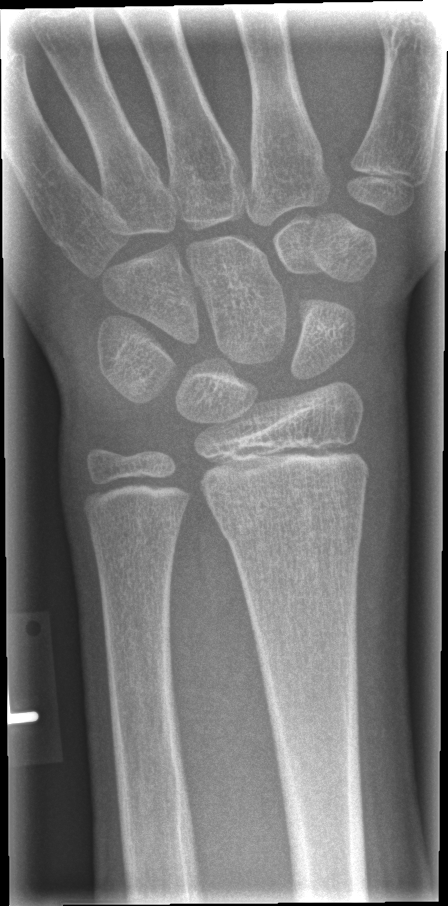 PA/AP projection, L wrist X-ray —
{"fracture": "1 @ (left=215, top=502, right=366, bottom=559)"}